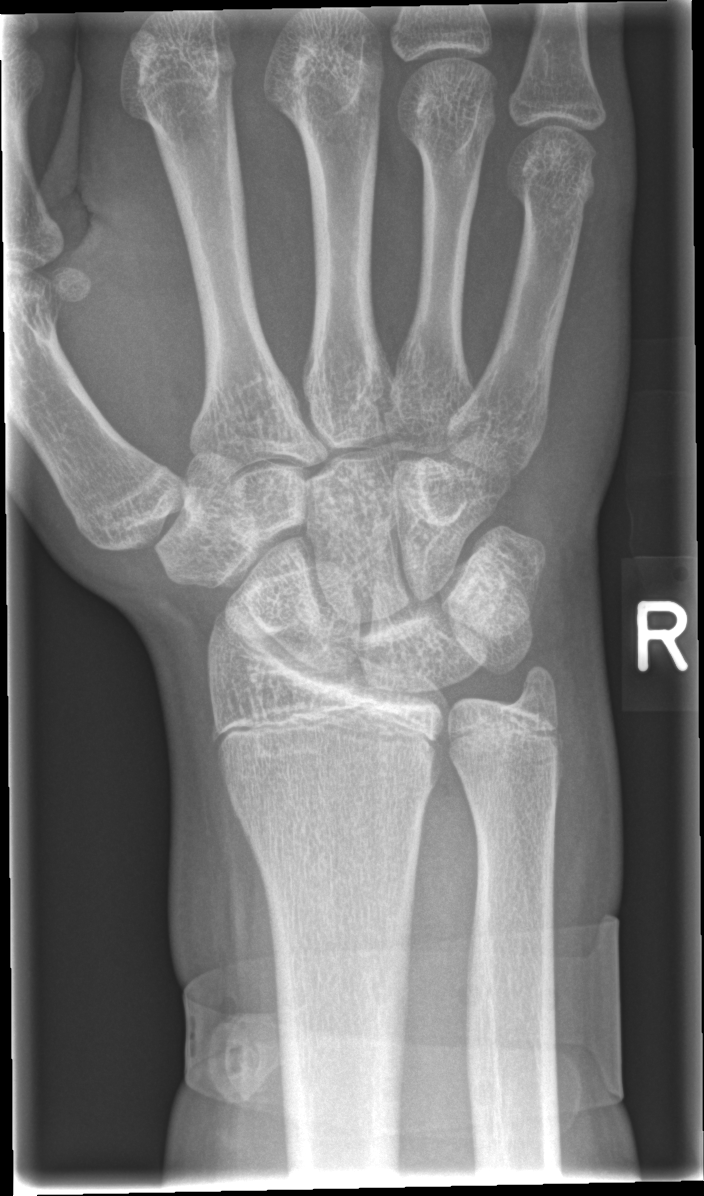

Posteroanterior view, right wrist X-ray, pediatric patient (male, age 15.2).
Fx = none labeled